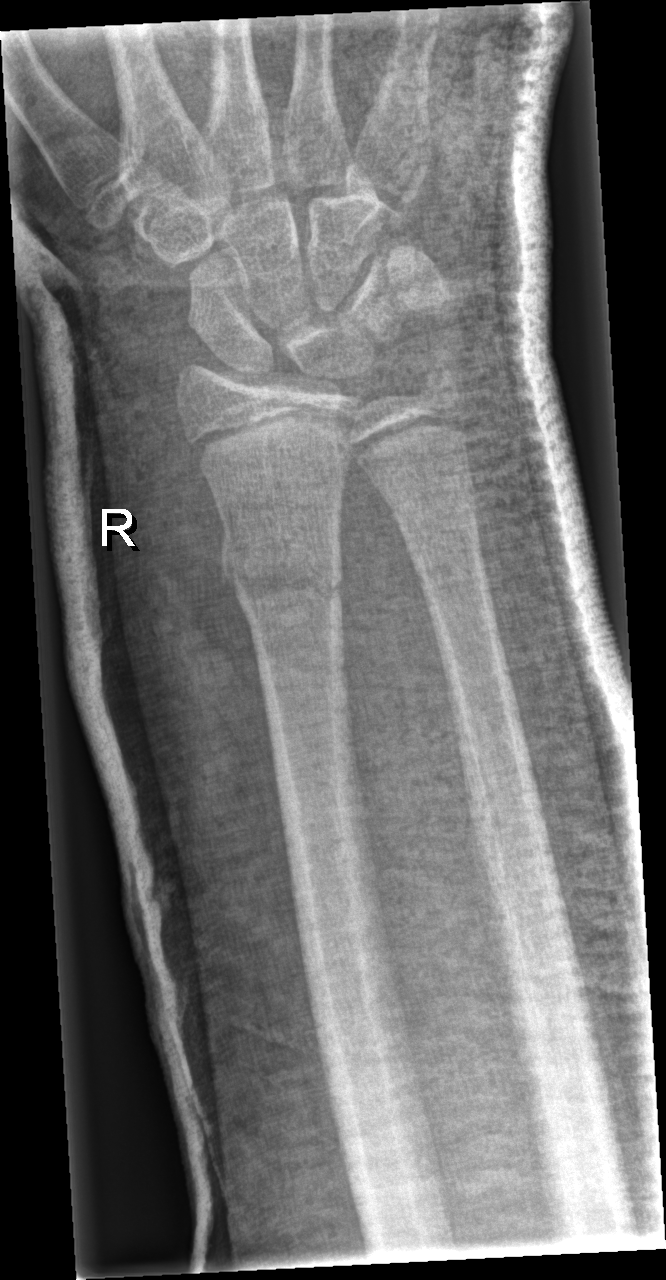

PA projection · plain radiograph of the wrist · follow-up study
FINDINGS: (pixel coordinates, top-left origin, xyxy) Fracture: (212, 506, 348, 624), (411, 348, 472, 409). AO/OTA classification: 23r-M/3.1; 23u-E/7.